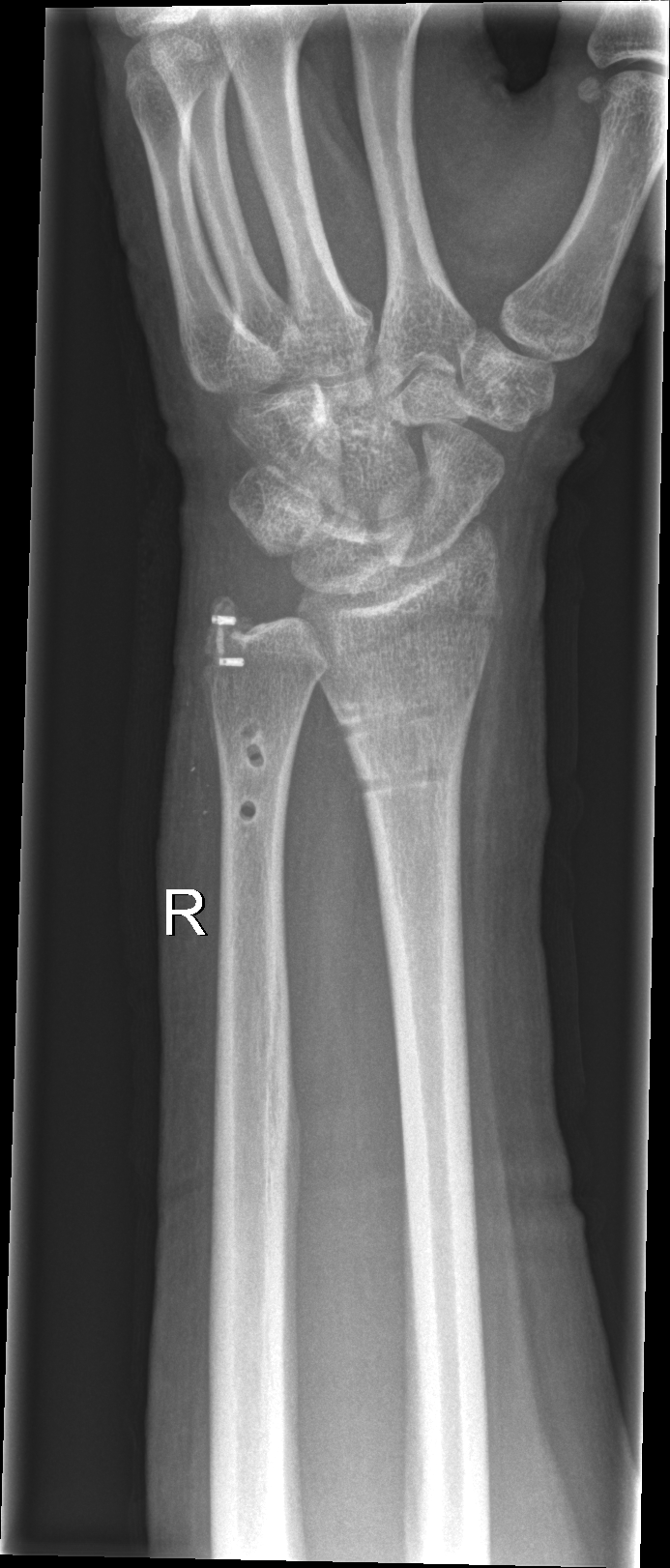 Oblique view; right pediatric wrist radiograph; 17.2y F —
* Bone variant: [327, 682, 477, 746] [351, 759, 458, 802] [237, 712, 282, 775] [231, 791, 269, 834].
* Fracture: none labeled.
* One metallic implant at [210, 611, 247, 671].